L wrist radiograph, lat, pediatric patient (female, age 8.3), cast in situ
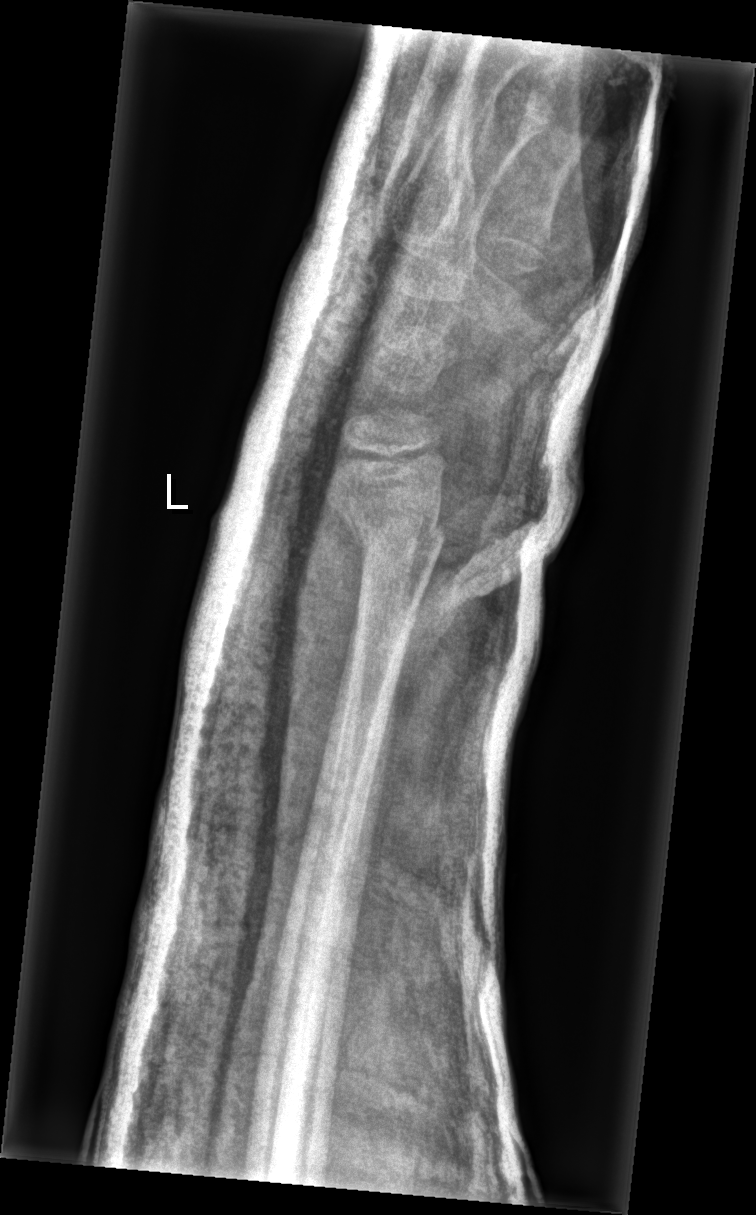

Pixel coordinates, top-left origin, xyxy.
One Fx at (left=340, top=505, right=449, bottom=556).
AO/OTA classification: 23-M/3.1; 23u-M/2.1.